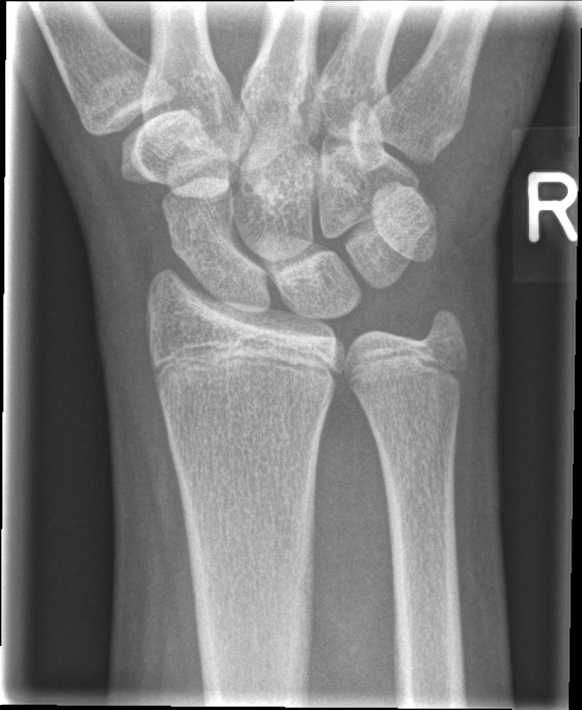

Rt wrist X-ray, PA, 14.8y F —
Q: Locate any fractures.
A: No fracture labeled